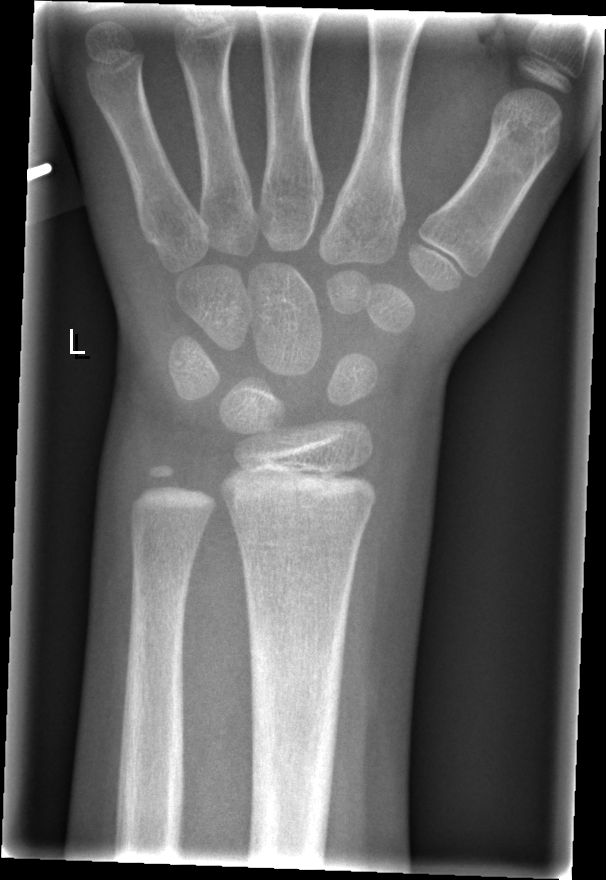

Lt wrist XR · PA/AP projection · subsequent exam:
{"fracture": "2 @ (left=243, top=625, right=348, bottom=848), (left=223, top=473, right=379, bottom=536)", "ao": "23r-M/2.1"}